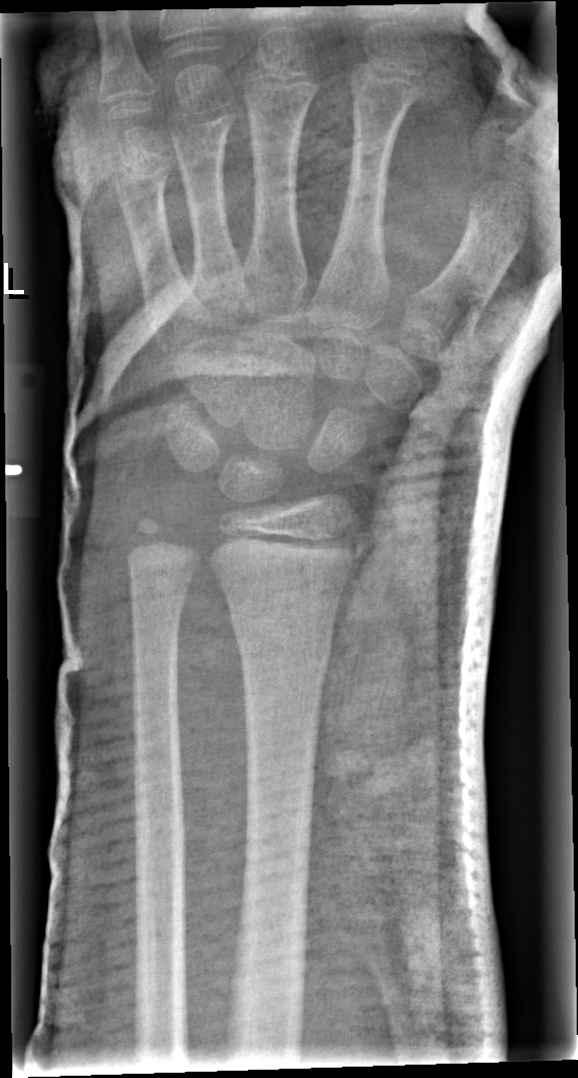
PA, Lt wrist radiograph, female, 7.1 yo, imaged through cast, 578x1078 —
(pixel coordinates, top-left origin, xyxy)
Fx: 1 @ (left=227, top=601, right=336, bottom=679)
AO code: 23r-M/3.1